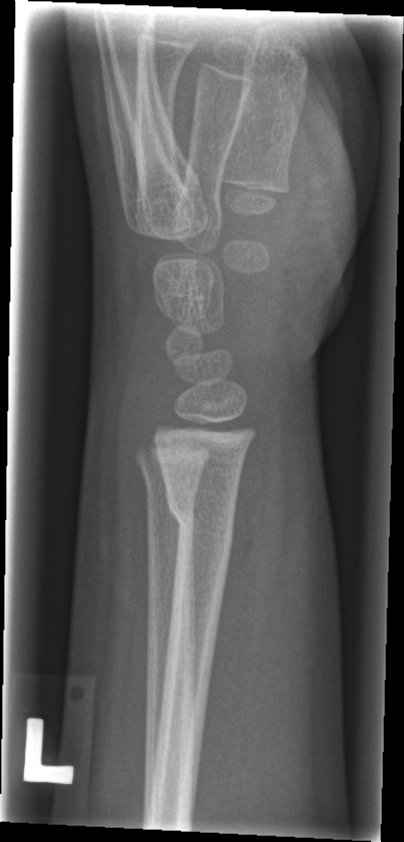 Lateral view | L plain radiograph of the wrist | initial study | image 58.2 mm wide
AO code 23-M/2.1.
One bone fracture at 163 489 239 537.